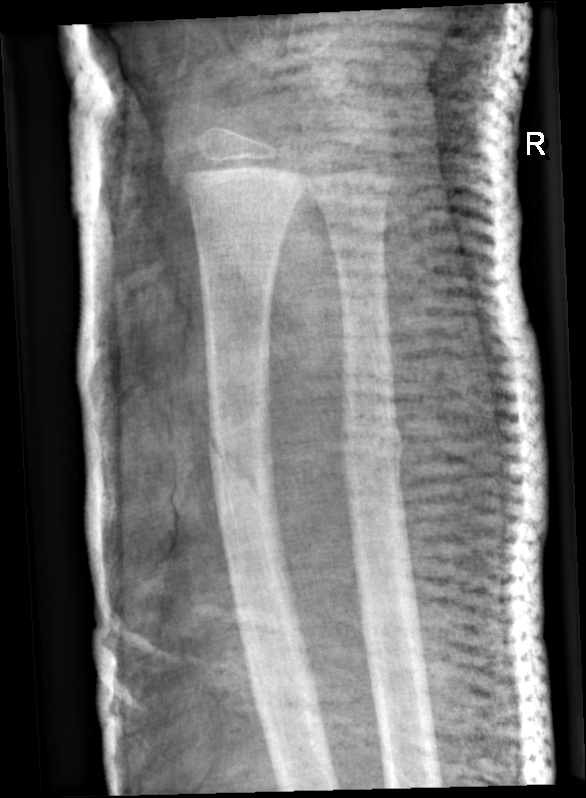

AP projection | right wrist radiograph | male, 4.1 yo | in cast.
Fx: [204, 428, 284, 524]; [334, 410, 413, 491]